PA; right wrist pediatric wrist radiograph; 13.3-year-old male:

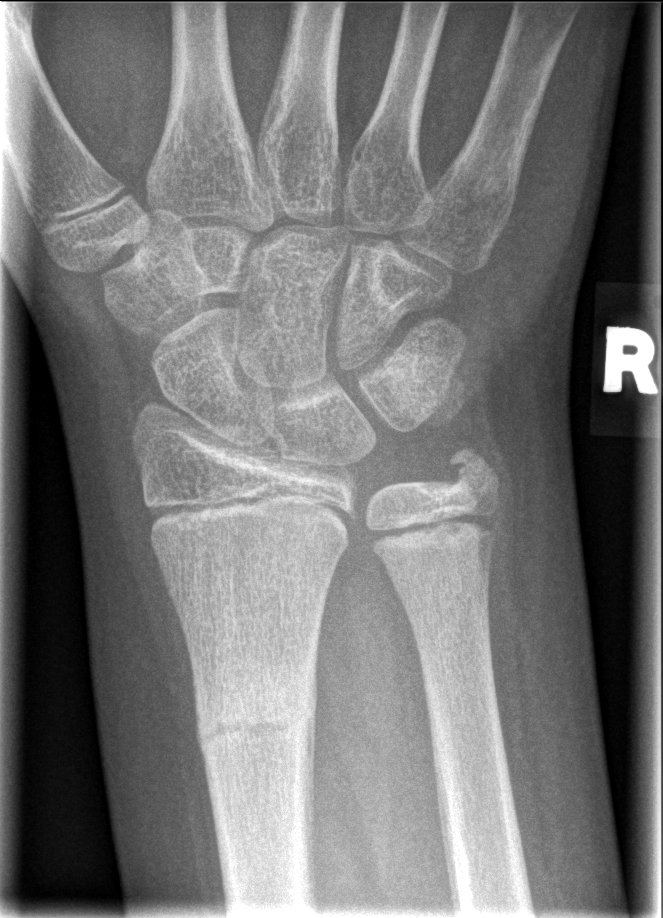

(pixel coordinates, top-left origin, xyxy)
Fracture = 2 @ [188, 675, 321, 763] [441, 440, 504, 500]
AO classification = 23r-M/3.1; 23u-E/7